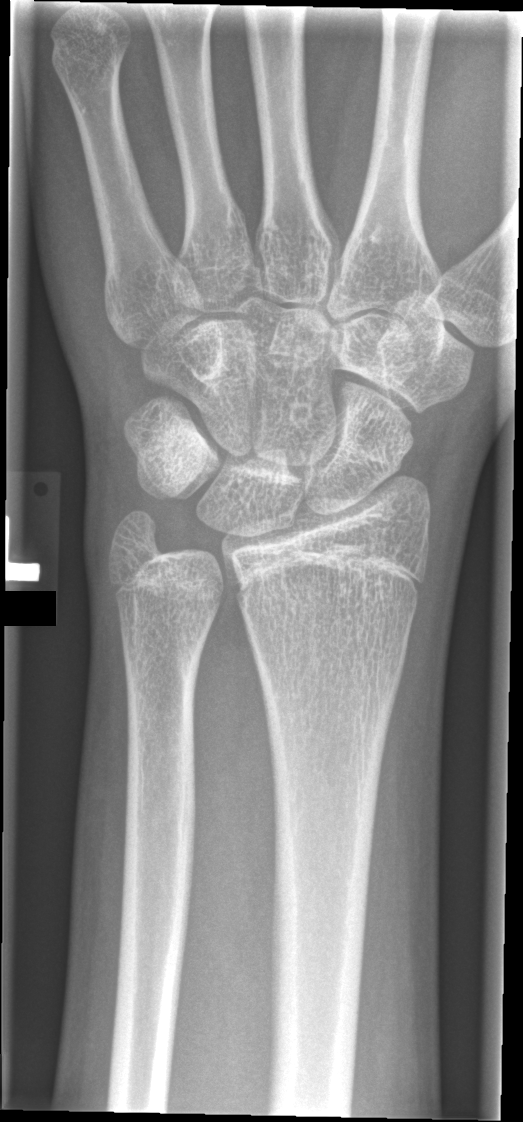 AP · Lt wrist X-ray · 14.8y F
Fx: none.